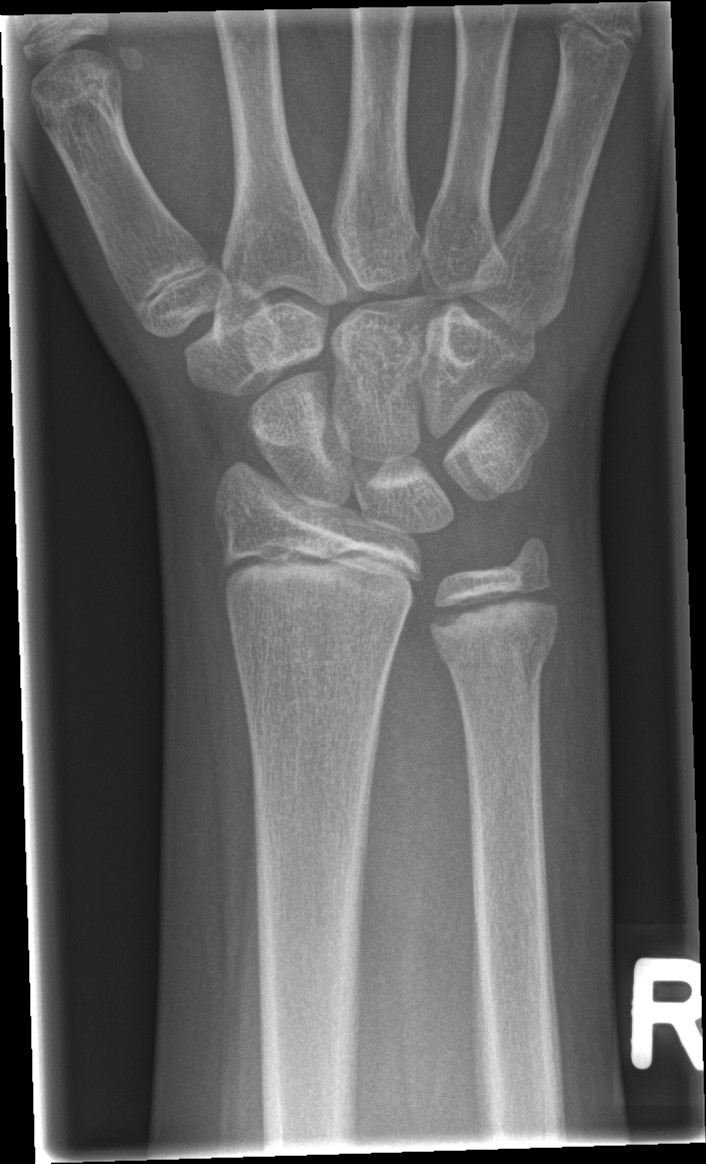 R pediatric wrist radiograph | posteroanterior | Siemens
Fx: [x1=436, y1=619, x2=561, y2=687].